Rt wrist X-ray | PA | boy, 12.7 yo | detector: Siemens:
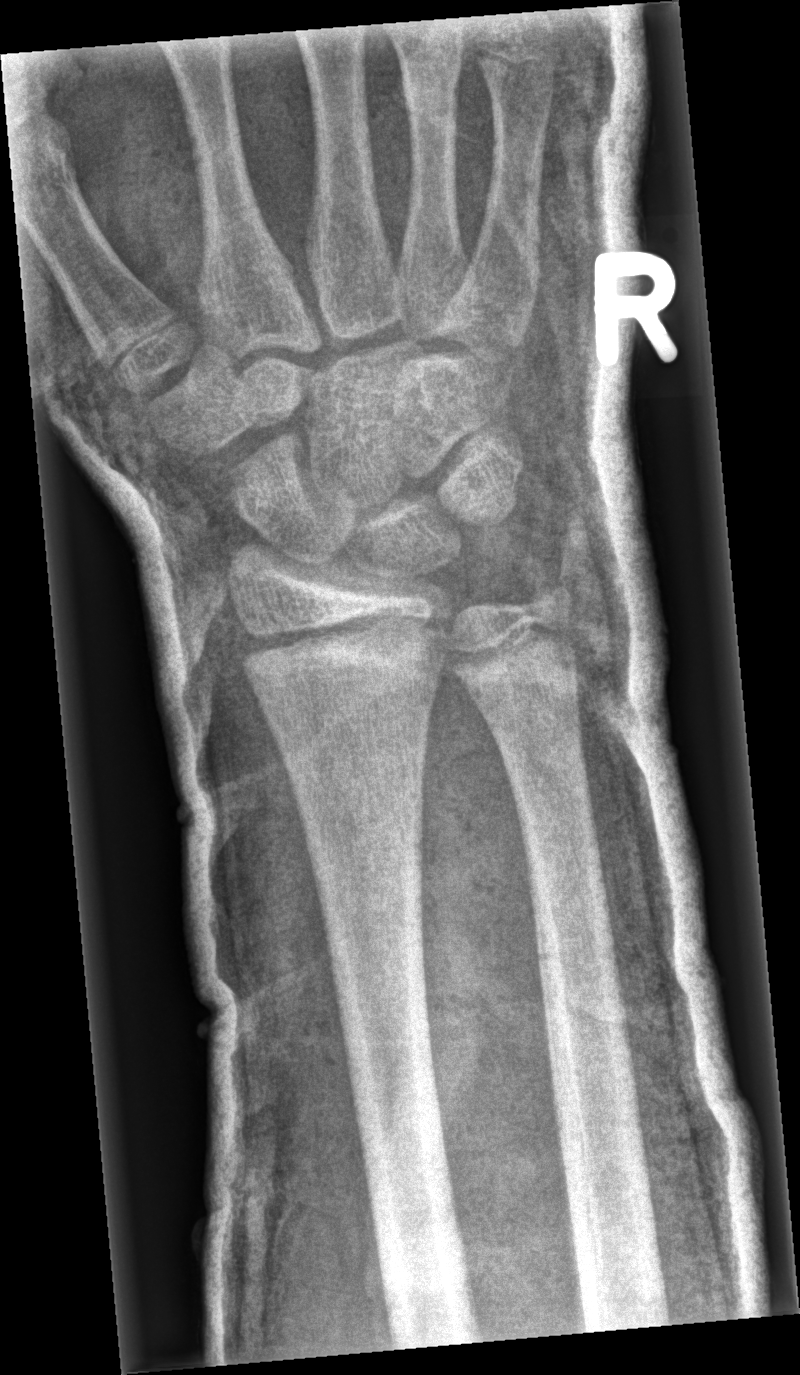

Findings: Fx: present but not clearly seen in this view.